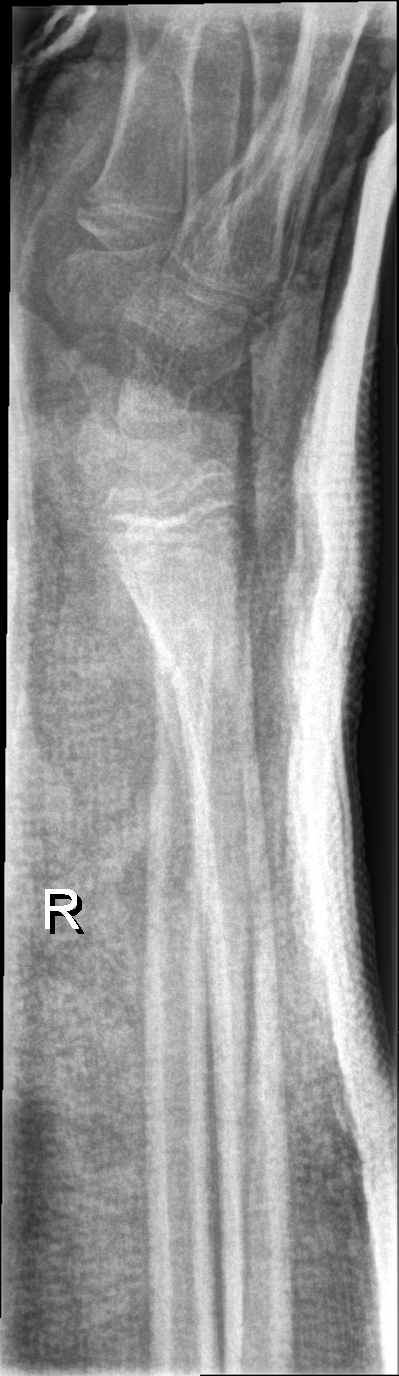

Lateral projection | right wrist X-ray | 15.7-year-old boy | imaged through cast | 57.5 mm image width —
Findings: (pixel coordinates, top-left origin, xyxy) Periosteal reaction: [x1=151, y1=634, x2=200, y2=865]. AO code 23r-M/3.1. Bone fracture identified at [x1=139, y1=619, x2=258, y2=715].